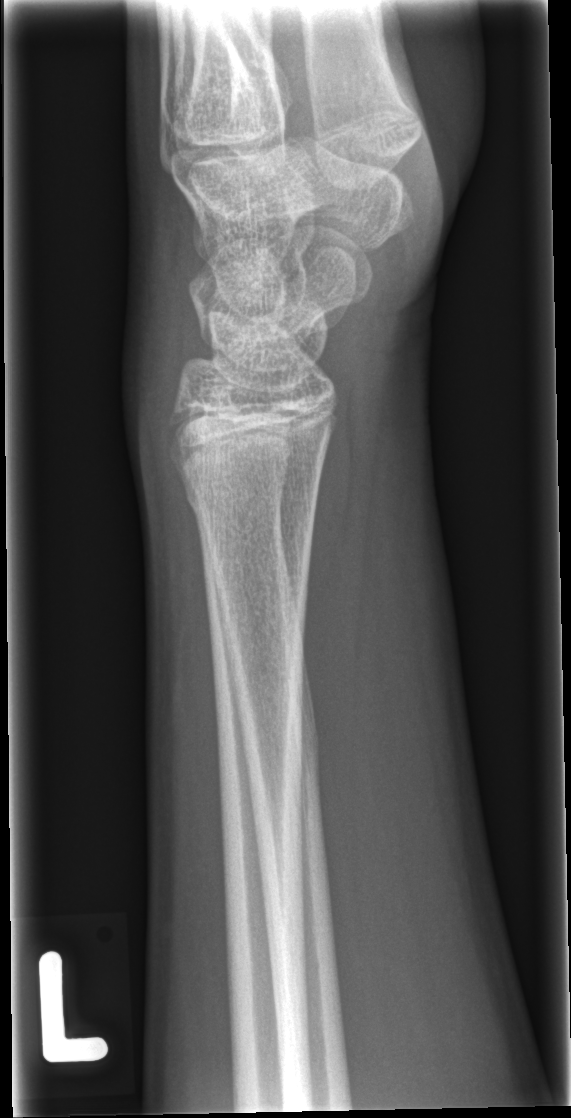
Lateral projection; left wrist XR —
Fx: 1 @ bbox(178, 474, 322, 532)